Lateral projection; Lt wrist XR; age 13 y, male; 544x1208.
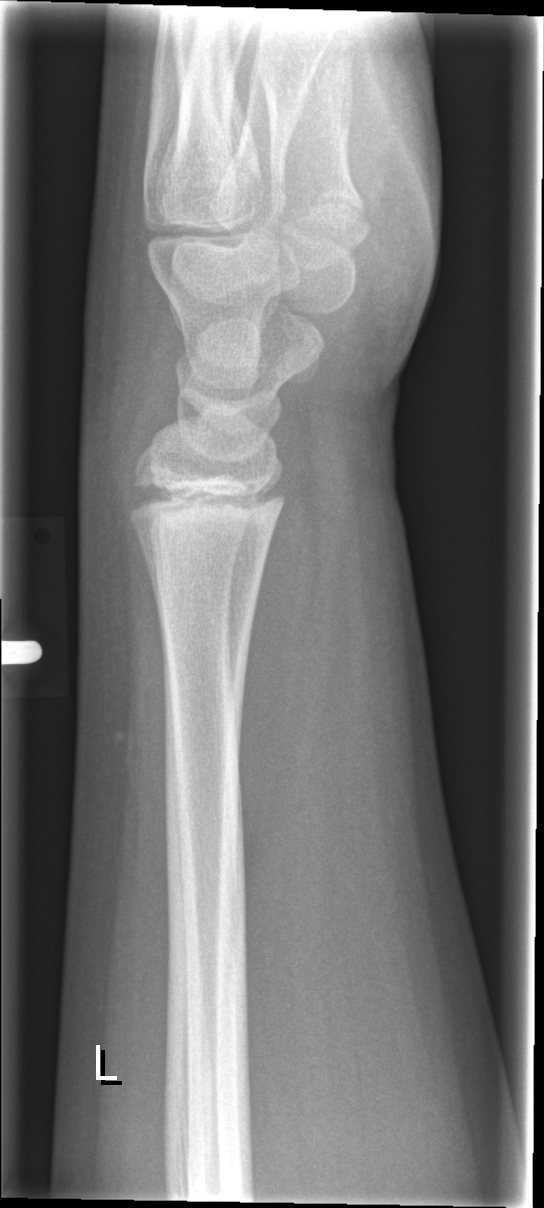   fracture: none labeled